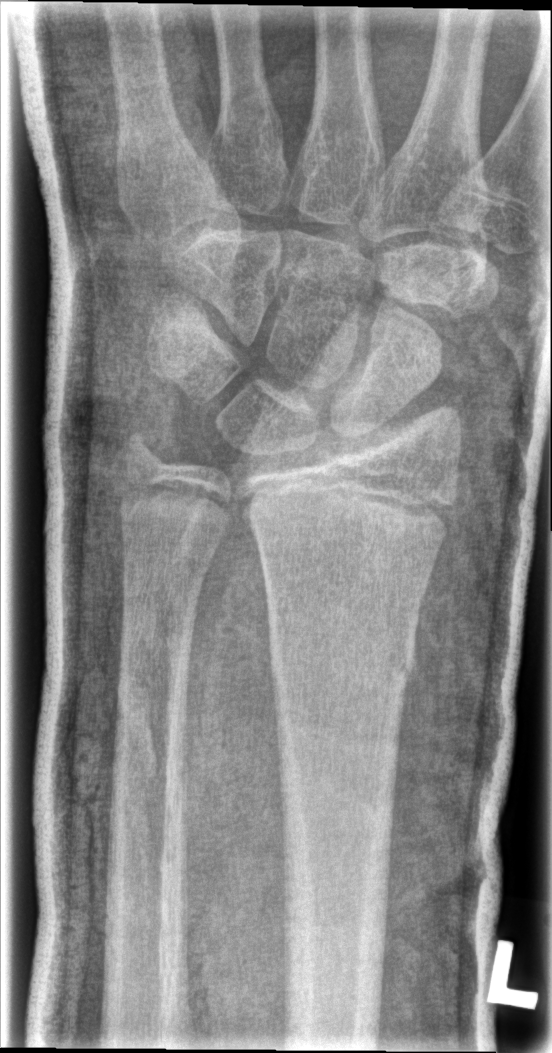
L wrist plain film, PA/AP projection, 79.5 mm image width.
One Fx at 264 608 420 701. Fracture classified AO/OTA 23r-M/3.1; 23u-E/1.